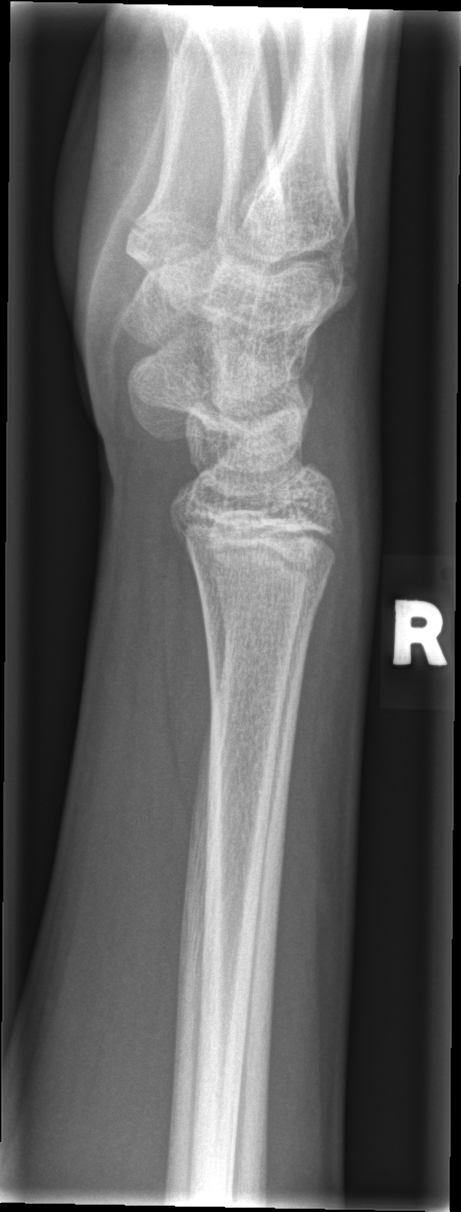
Right wrist radiograph | lateral view | 14-year-old male | detector: Siemens | 461 by 1212 pixels:
{
  "fracture": "1 @ (left=192, top=560, right=332, bottom=622)",
  "ao": "23r-M/2.1"
}